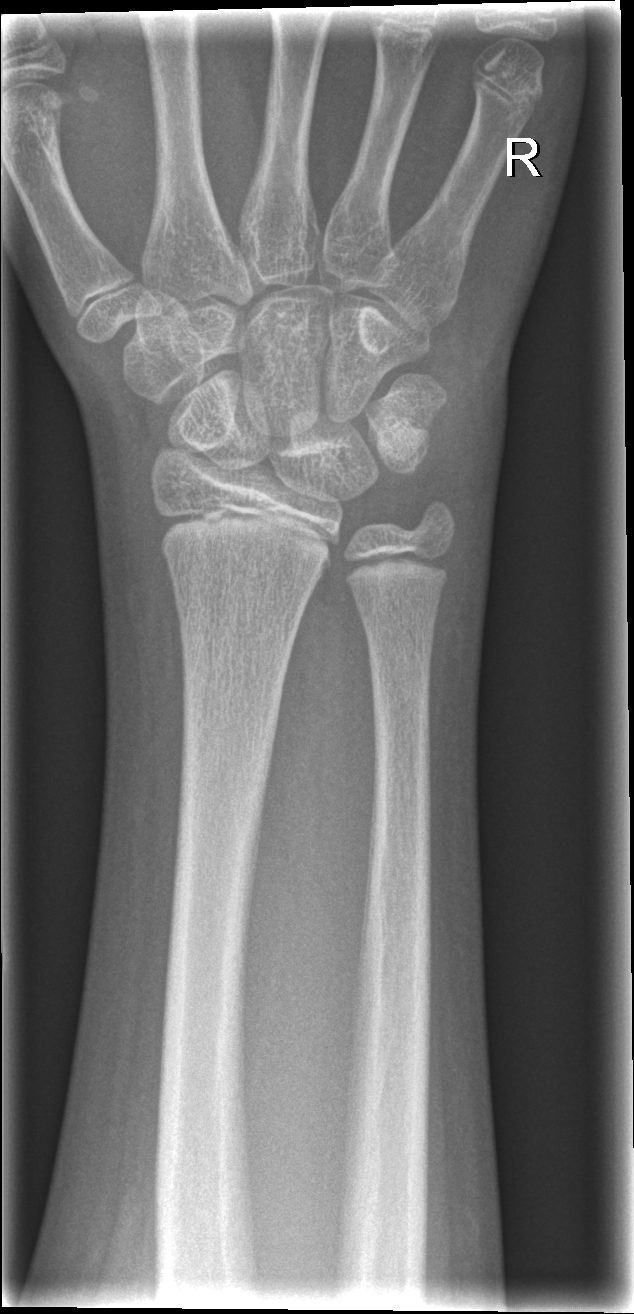 Right wrist XR · posteroanterior projection · age 11.5 y, girl.
  fracture: none labeled